Lateral view, Rt wrist plain film, imaged through cast, 483x1196.

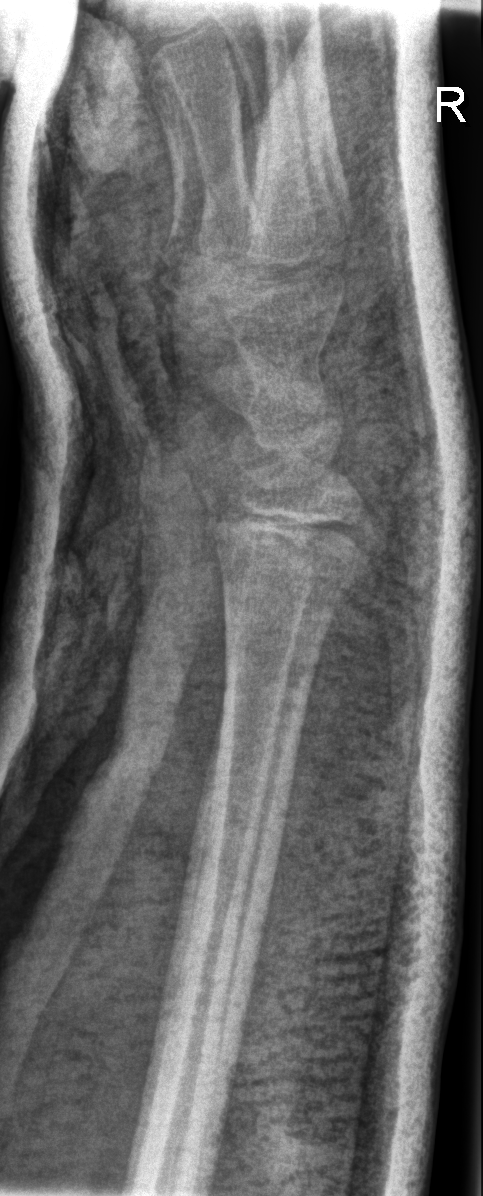
FINDINGS: Fracture: (199, 495, 382, 609).